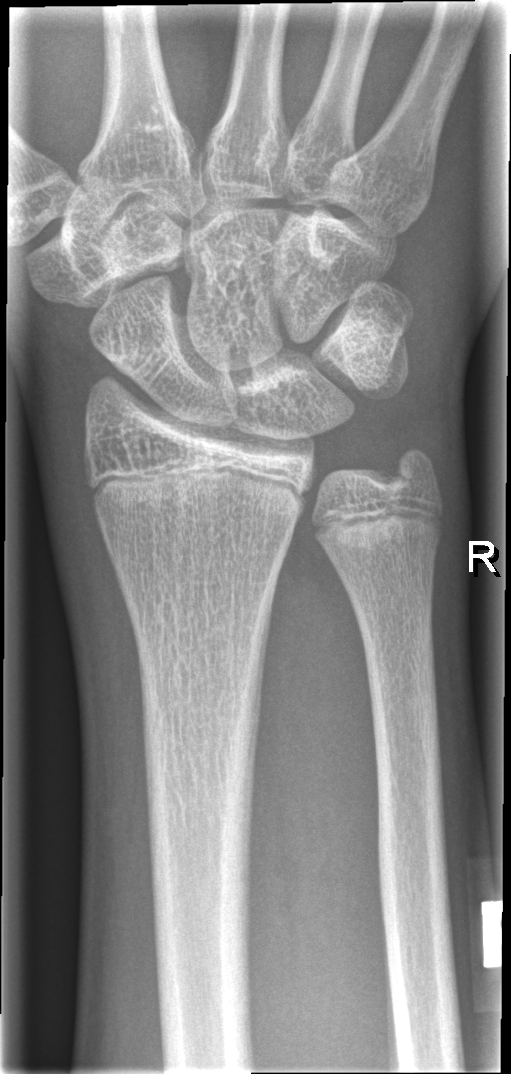
Rt plain radiograph of the wrist | posteroanterior | initial study | findings marked uncertain by the reading radiologist.
FINDINGS — No fracture bounding box.